Lt wrist XR, lateral projection, follow-up study, in cast, image width 108.0 mm —

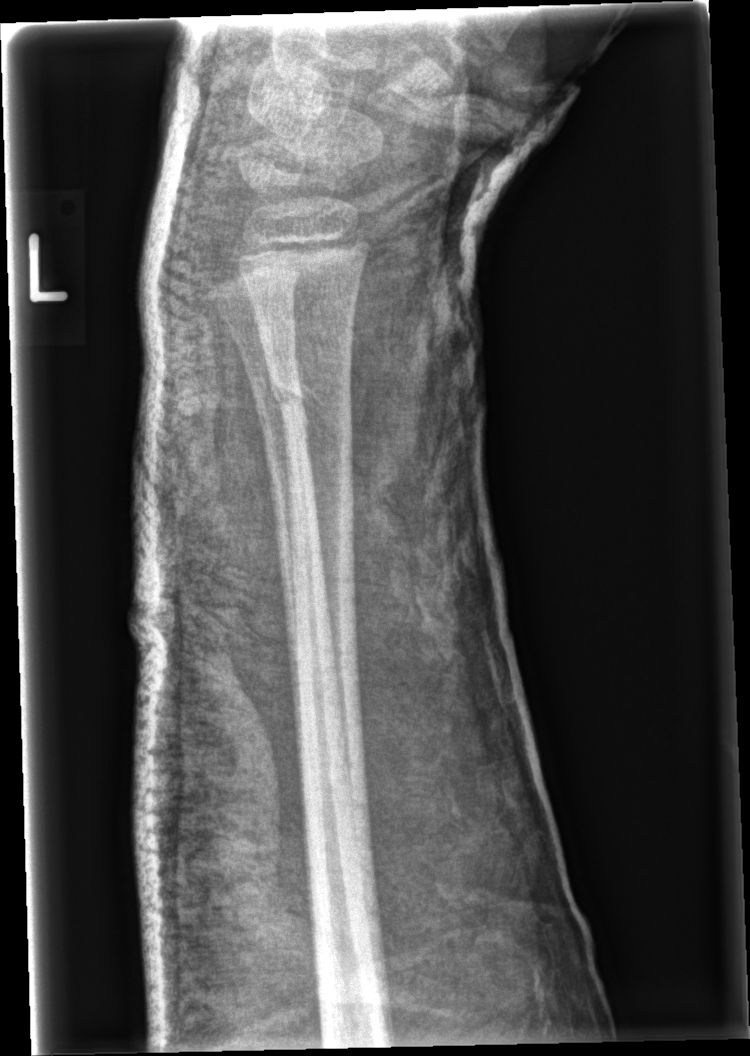
Fracture classified AO/OTA 23r-M/2.1.
Fracture — [266, 357, 355, 418].